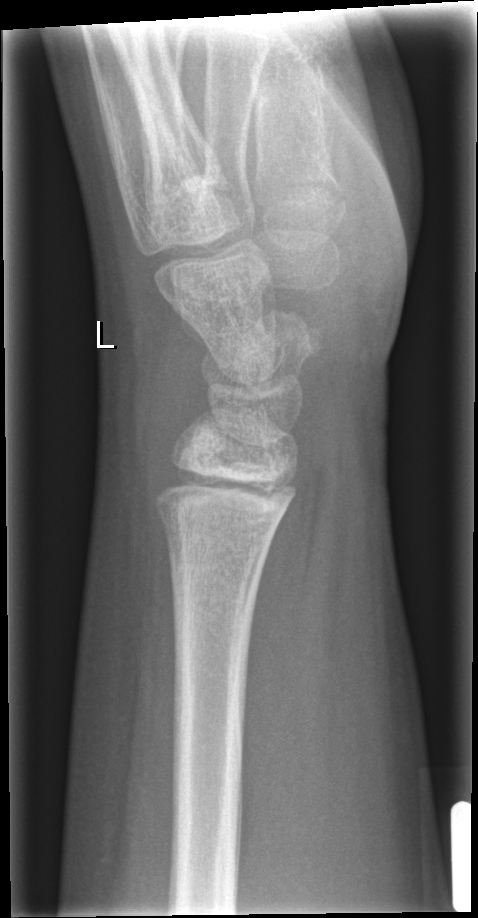

Lt plain radiograph of the wrist · lateral · age 11.9 y, male —
{"fracture": "[150, 463, 302, 541]"}